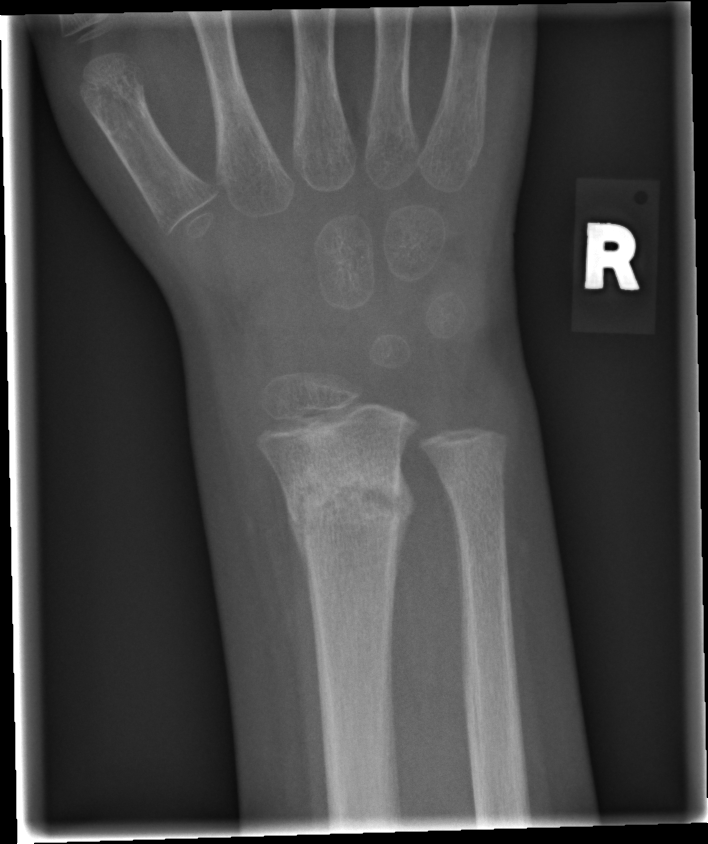

Frontal, right wrist XR, follow-up study
Osteopenia. Fracture classified AO/OTA 23r-M/3.1; 23u-M/2.1. Periosteal new bone: <439,474>-<462,633> <394,461>-<418,592>. Two Fx at <280,442>-<419,543>, <431,455>-<511,503>.